Right wrist radiograph; lat projection; 8.7-year-old girl; follow-up study; acquired on Siemens:
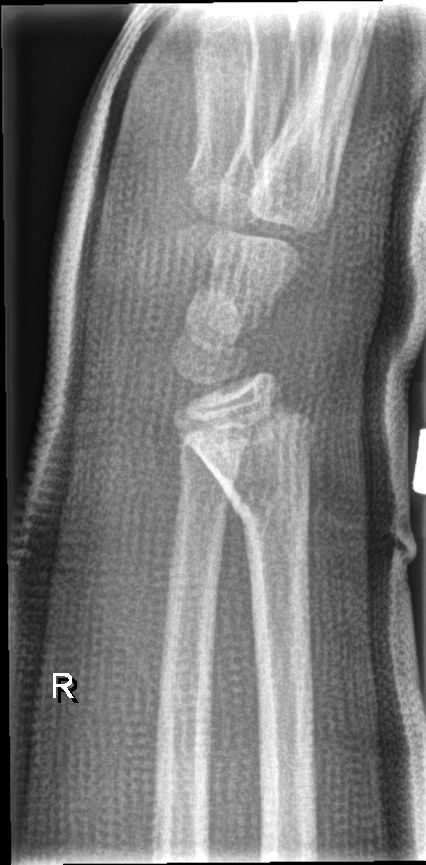 • AO/OTA classification: 23r-E/2.1; 23u-M/2.1.
• Fracture: (180, 405, 320, 536).